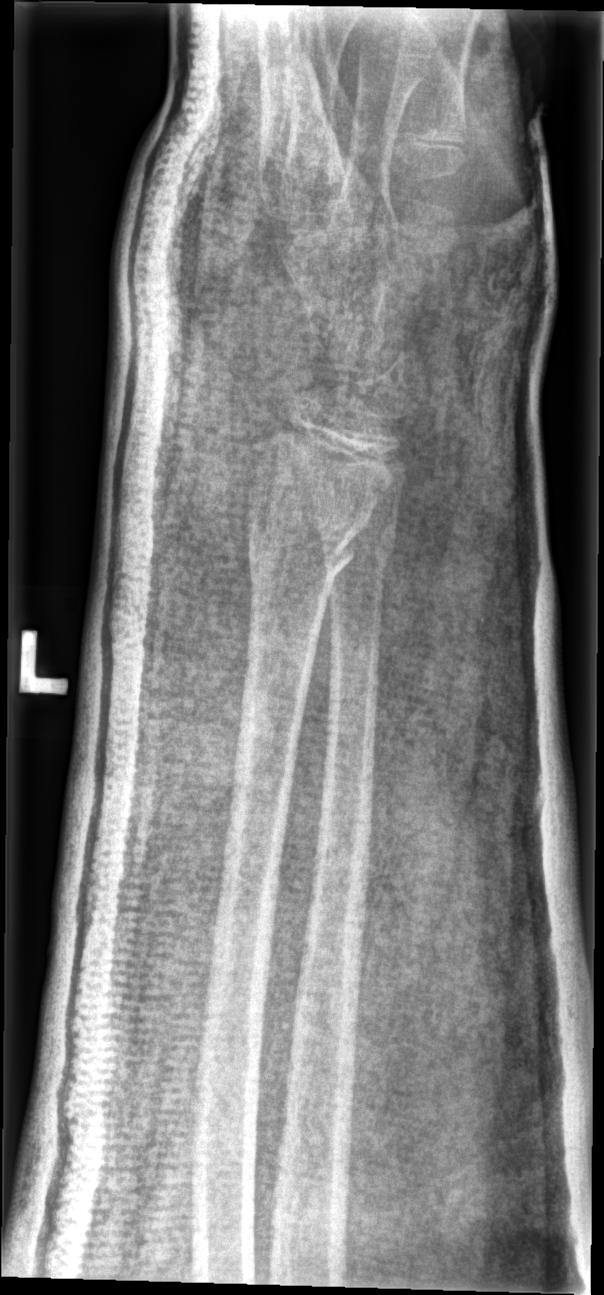
Lat view | Lt pediatric wrist radiograph | 10.1-year-old boy | in cast:
Findings: AO code 23-M/3.1. One fracture at (left=235, top=510, right=361, bottom=600).